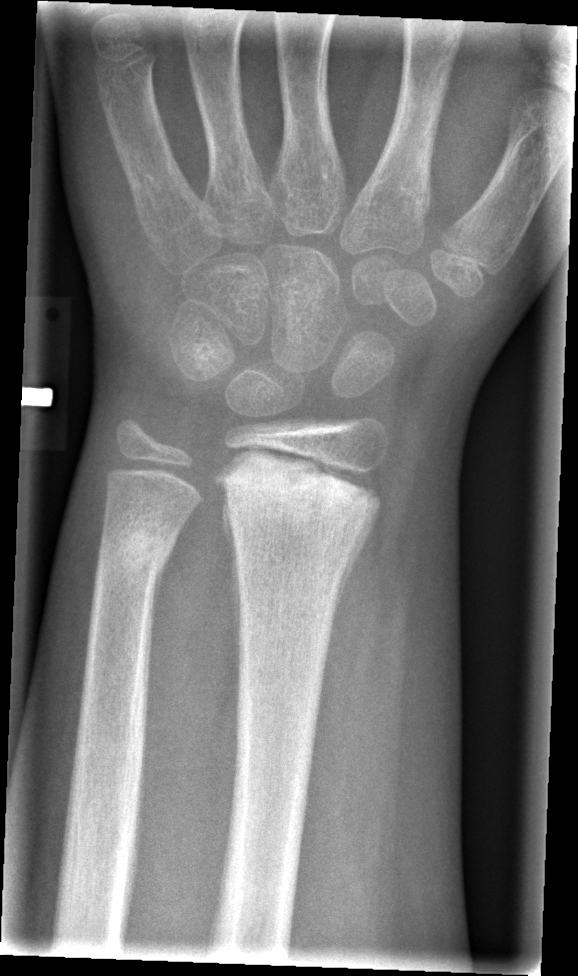

AP | left plain radiograph of the wrist | subsequent exam | acquired on Siemens:
Bounding boxes in image-pixel xyxy. Bone fracture identified at [x1=217, y1=448, x2=387, y2=538], [x1=91, y1=515, x2=182, y2=589]. AO code 23r-E/2.1; 23u-M/2.1. Reduced bone mineral density. Periosteal reaction — [x1=328, y1=489, x2=381, y2=650]; [x1=221, y1=495, x2=245, y2=705]; [x1=152, y1=534, x2=176, y2=635].